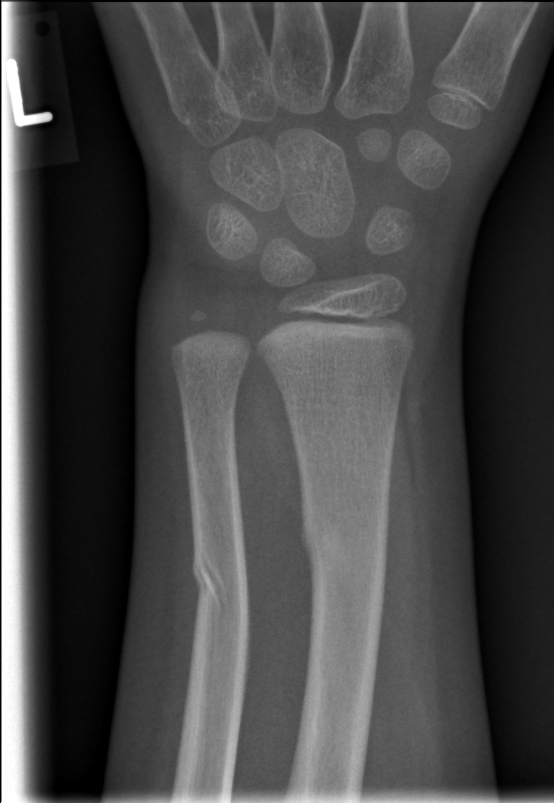 Lt wrist plain film · PA/AP view · 5.5-year-old girl.
{
  "fracture": "2 @ (left=296, top=499, right=392, bottom=609), (left=186, top=543, right=255, bottom=635)",
  "ao": "23-M/2.1"
}